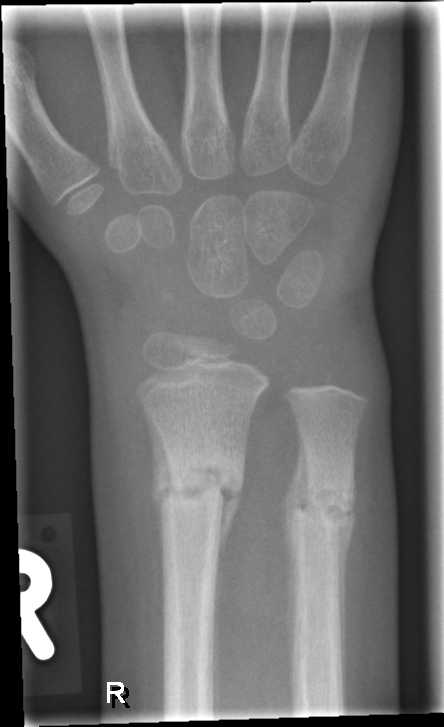

Frontal view; right pediatric wrist radiograph; 6.4-year-old female; follow-up study
Two Fx at (148, 456, 243, 522), (287, 482, 356, 534).
Periosteal new bone: (211, 430, 247, 715); (285, 446, 308, 672); (145, 408, 175, 575); (339, 471, 354, 690).
AO code 23-M/3.1.